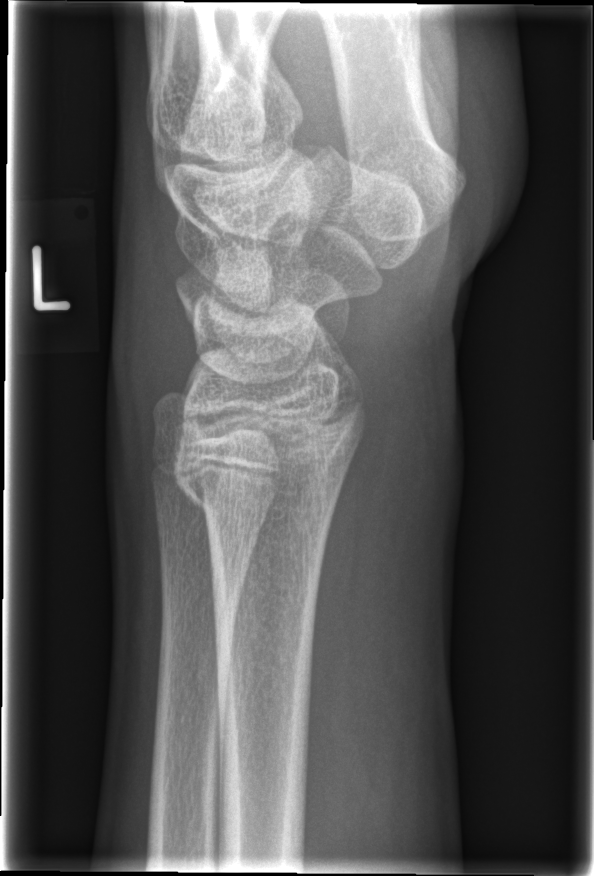
Lat view; L wrist plain film; 15.1-year-old male; image 85.5 mm wide.
(coordinates are [x1, y1, x2, y2] in image pixels)
Fracture = 170 438 354 537
AO/OTA = 23r-M/2.1
Soft tissue abnormality = 318 333 469 630 | 103 227 192 467